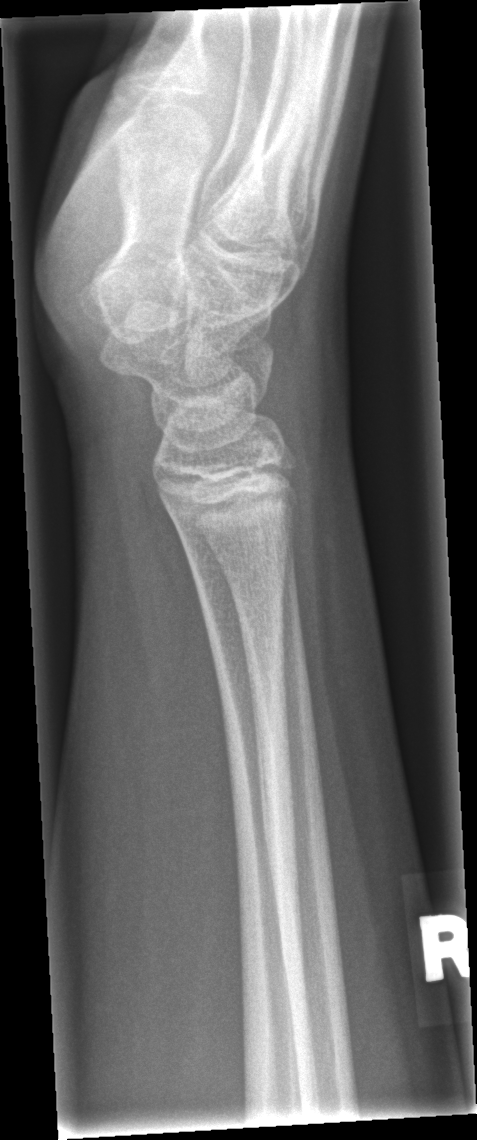
Lateral view, R pediatric wrist radiograph, girl, 11 yo, presentation radiograph, detector: Siemens, image 68.7 mm wide.
Bone fracture = none labeled